Lat projection | Rt pediatric wrist radiograph | pediatric patient (female, age 4.7) | initial study | detector: Siemens.
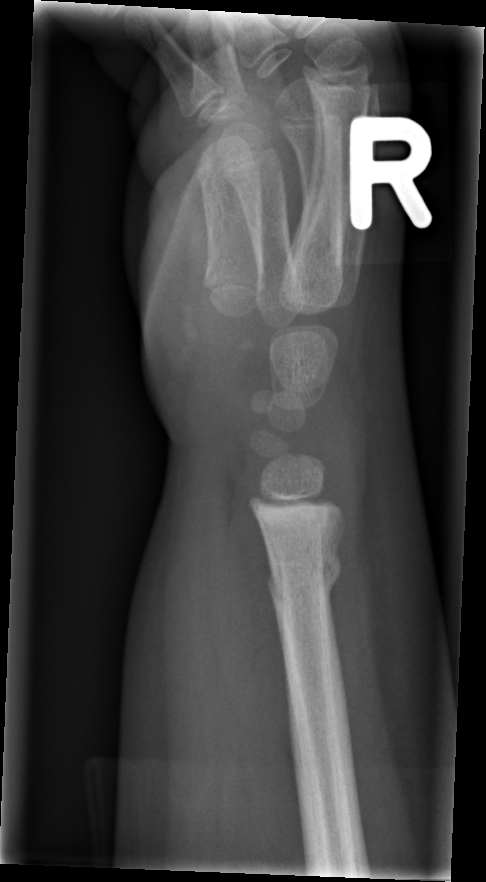

One pronator sign at 213,467,300,805. Bone fracture — 261,546,345,610. AO/OTA classification: 23r-M/3.1; 23u-M/2.1.